Lat view; R wrist plain film; pediatric patient (male, age 9.1); presentation radiograph.

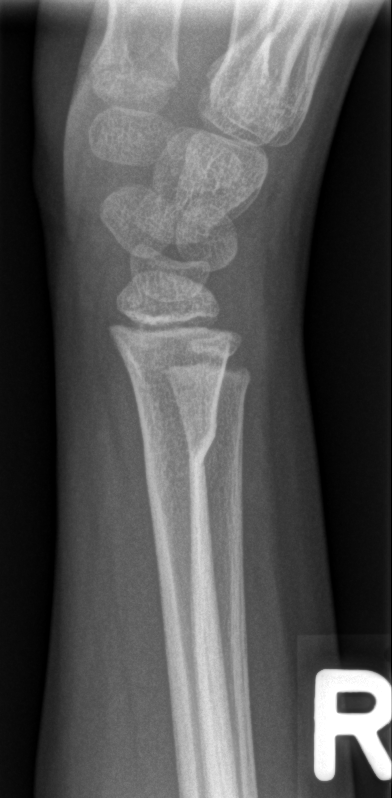

Pixel coordinates, top-left origin, xyxy. Bone fracture: (left=134, top=404, right=221, bottom=487). AO/OTA classification: 23r-M/2.1.